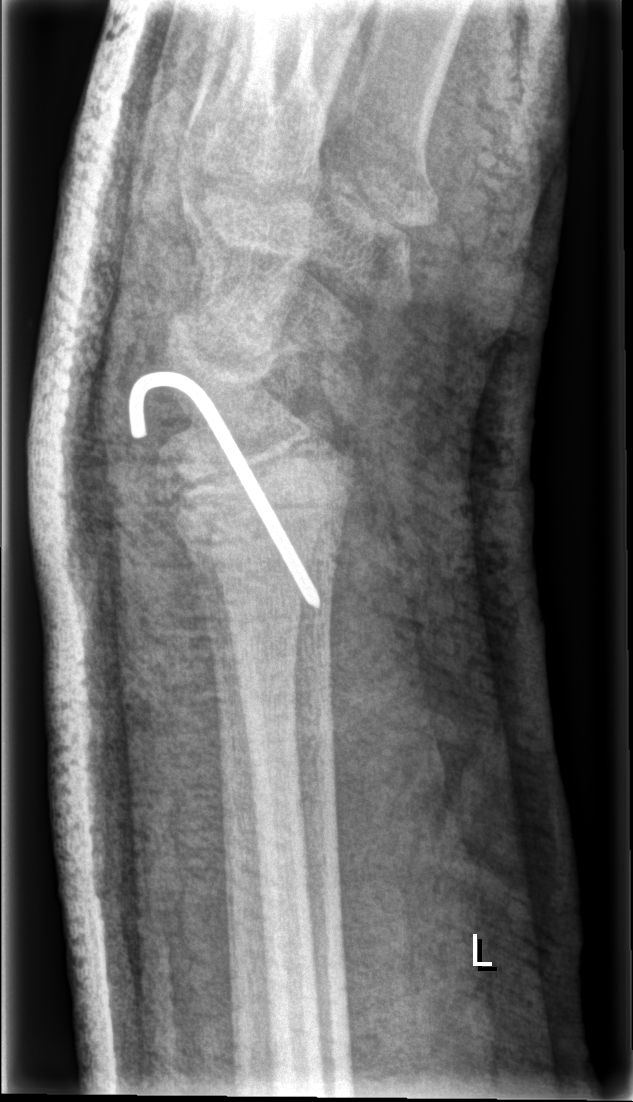 Left plain radiograph of the wrist, lat, in cast —
Bounding boxes in image-pixel xyxy.
Metallic implant identified at 129,371,320,614.
Fracture identified at 155,429,359,590.